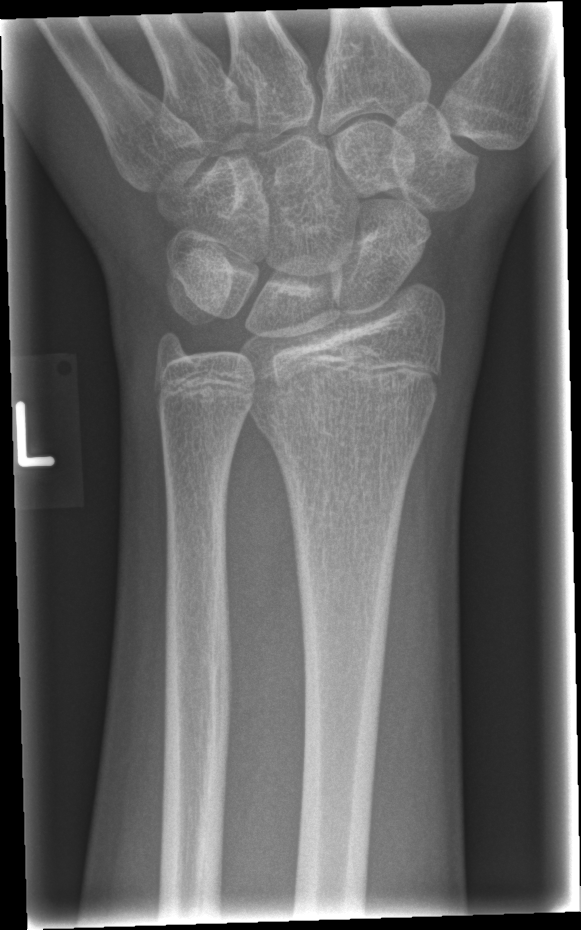
Frontal view · L wrist XR · pediatric patient (female, age 15.1) · presentation radiograph:
Fracture: present but not clearly seen in this view.
AO code 23r-M/2.1.